Left wrist X-ray | frontal
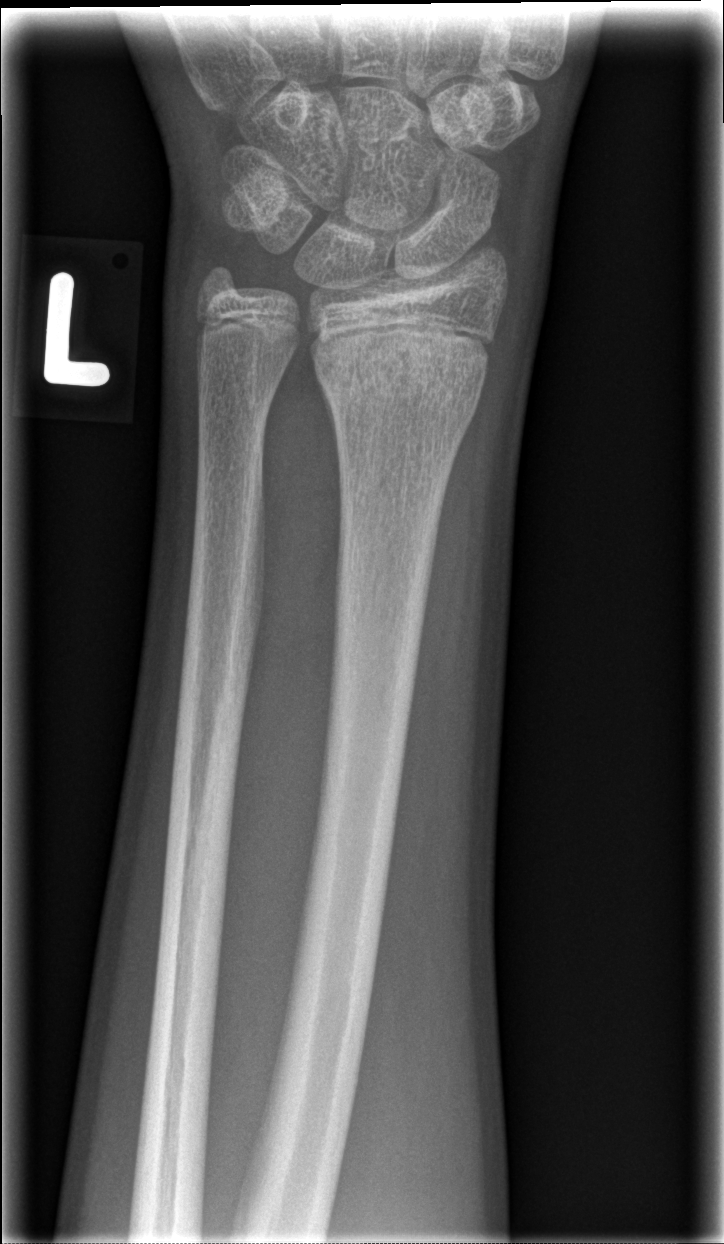

AO/OTA classification: 23r-M/2.1.
One Fx at [314, 328, 492, 413].